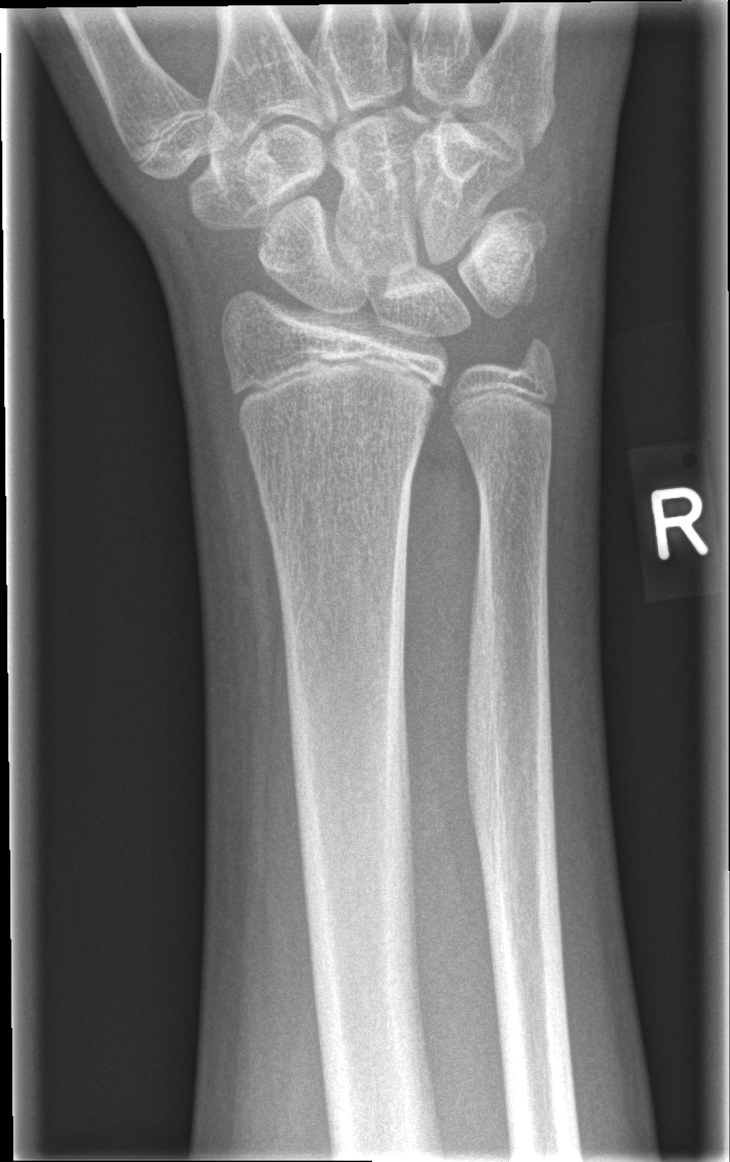

Rt wrist plain film; PA projection; age 13.6 y, boy; detector: Siemens; image size 730x1162
Fracture: present but not clearly seen in this view.